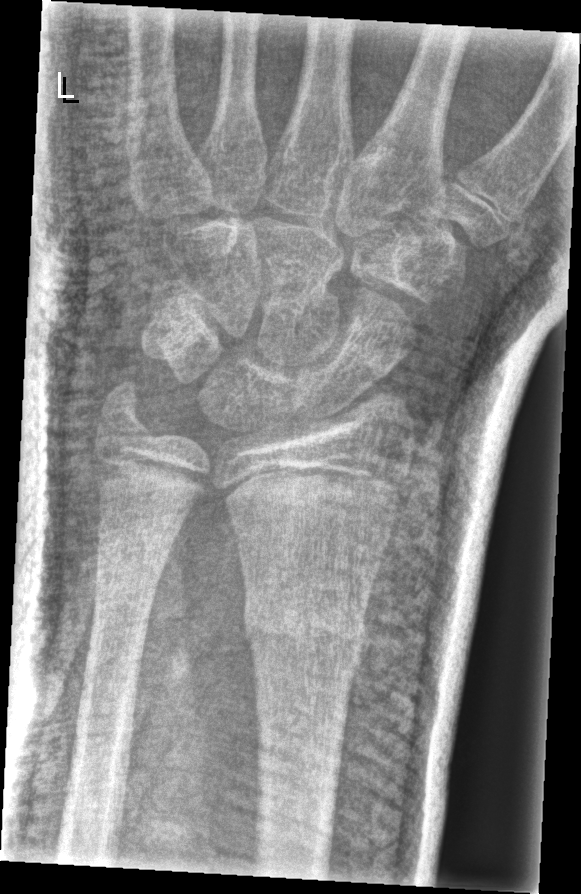

Lt wrist plain film, PA/AP, 10.9y F, imaged through cast:
• Fracture classified AO/OTA 23r-M/3.1; 23u-E/7.
• Two Fx at (left=240, top=587, right=372, bottom=666); (left=89, top=374, right=160, bottom=448).